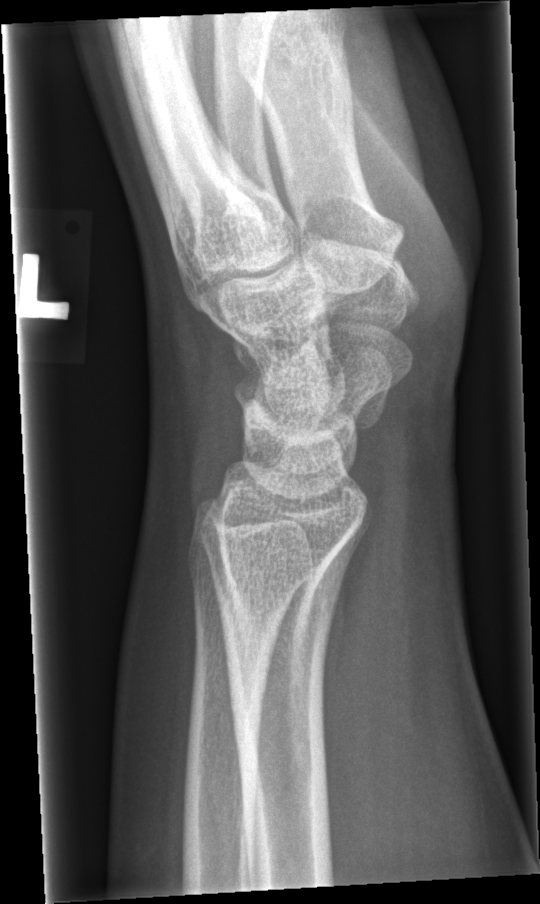

L wrist XR; lateral view; age 17.2 y, girl; detector: Siemens; 77.8 mm image width; image size 540x904
No fracture annotation.